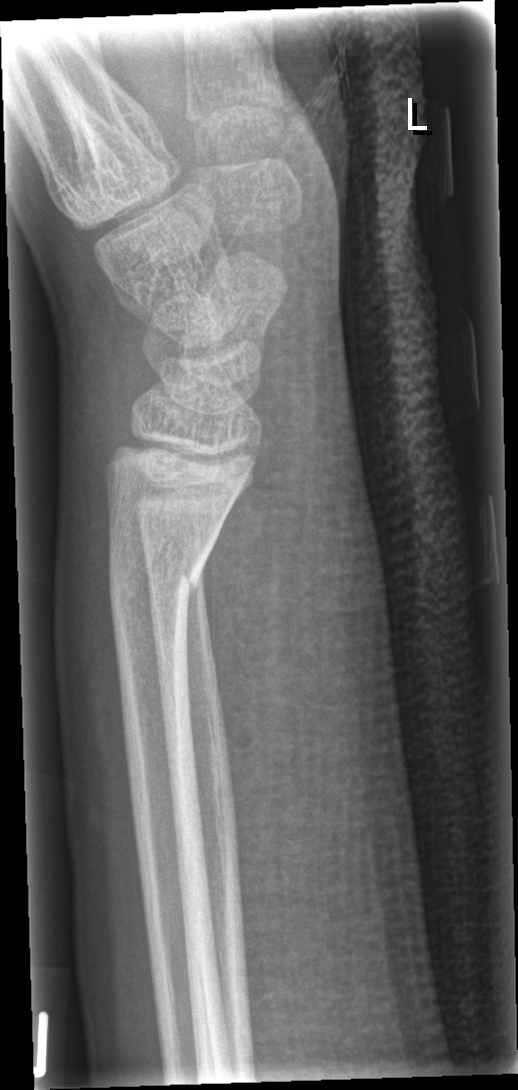
L wrist radiograph, lateral projection, 10.6-year-old male, cast present, 518 by 1090 pixels
FINDINGS: Fracture classified AO/OTA 23-M/2.1. One fracture at (104, 548, 211, 625).